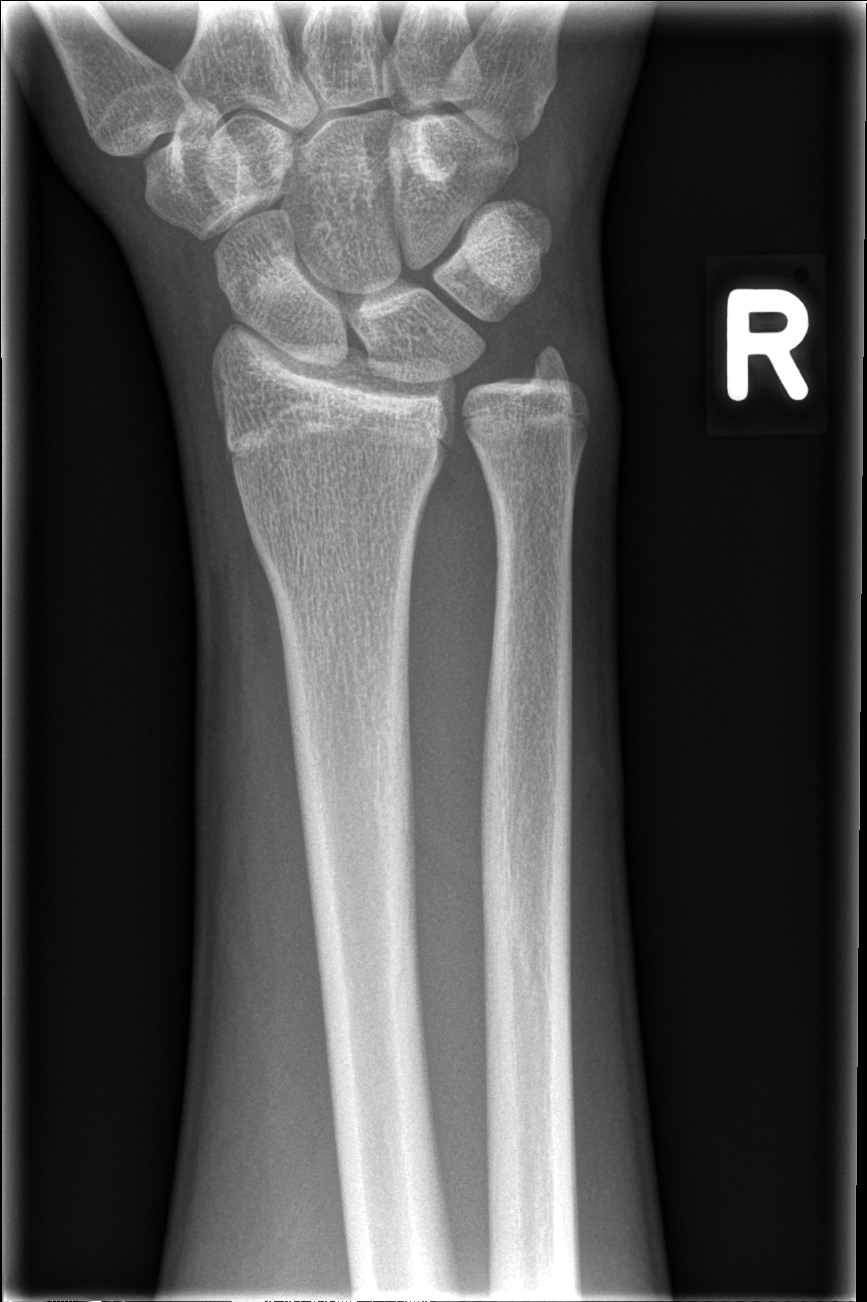 AP, R wrist plain film, pediatric patient (male, age 17.9), detector: Siemens.
Q: Is there a fracture?
A: Fracture: none labeled